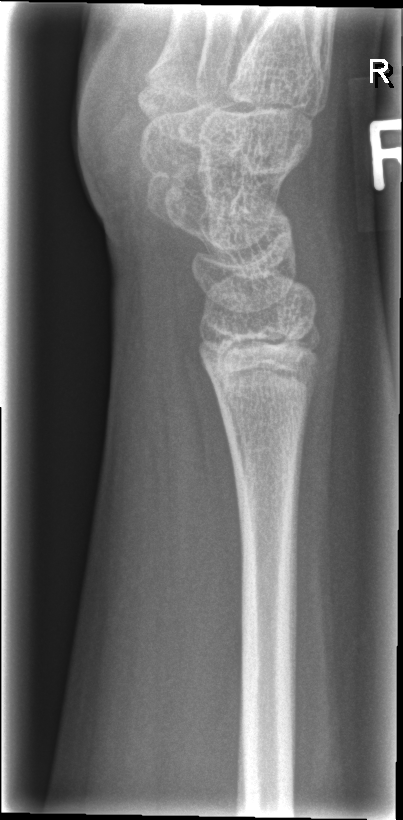
Rt wrist XR; lat projection; 403x820 —
Fx: none.